Lateral view; right wrist X-ray; age 7 y, male; follow-up study; imaged through cast: 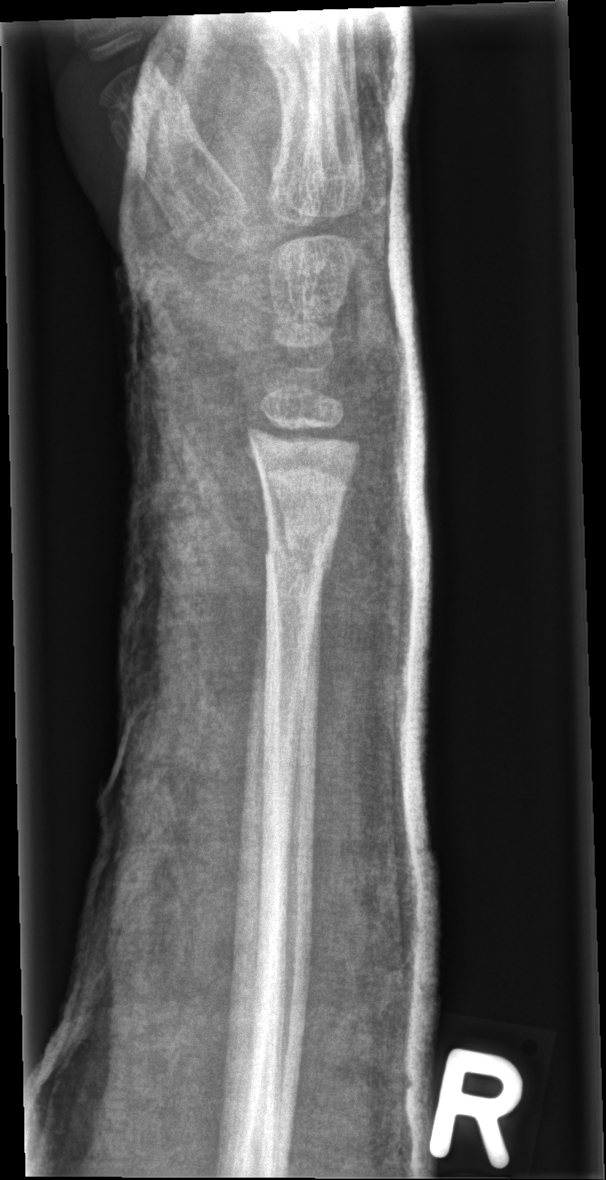
(boxes as x1,y1,x2,y2 (top-left / bottom-right, pixel units))
Q: Any fracture seen?
A: Bone fracture: [x1=259, y1=524, x2=339, y2=591]
Q: AO code?
A: AO code 23-M/3.1